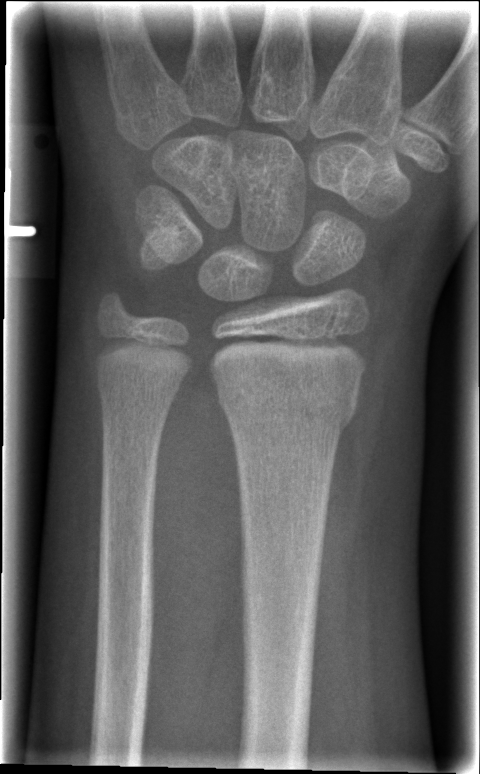 PA/AP view | Lt wrist X-ray | 7.9-year-old girl | index exam:
FINDINGS — (pixel coordinates, top-left origin, xyxy) AO/OTA classification: 23r-M/2.1. Fracture identified at bbox(214, 371, 359, 440).